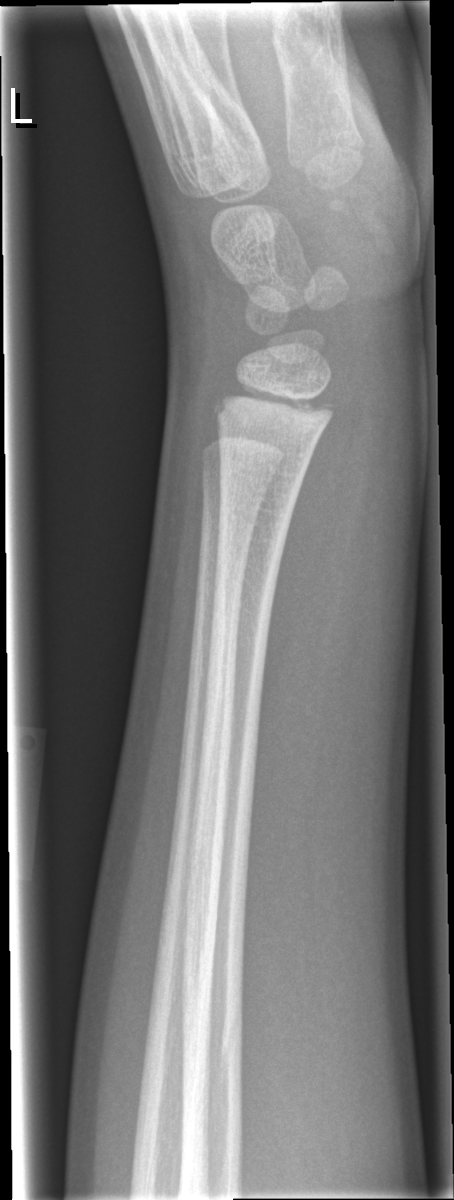 L wrist X-ray · lat projection · male, 7.1 yo · acquired on Siemens
(boxes as x1,y1,x2,y2 (top-left / bottom-right, pixel units))
pronator quadratus fat-pad sign = 1 @ (249, 369, 358, 765)
Fx = (209, 376, 341, 442)
AO/OTA = 23r-E/1